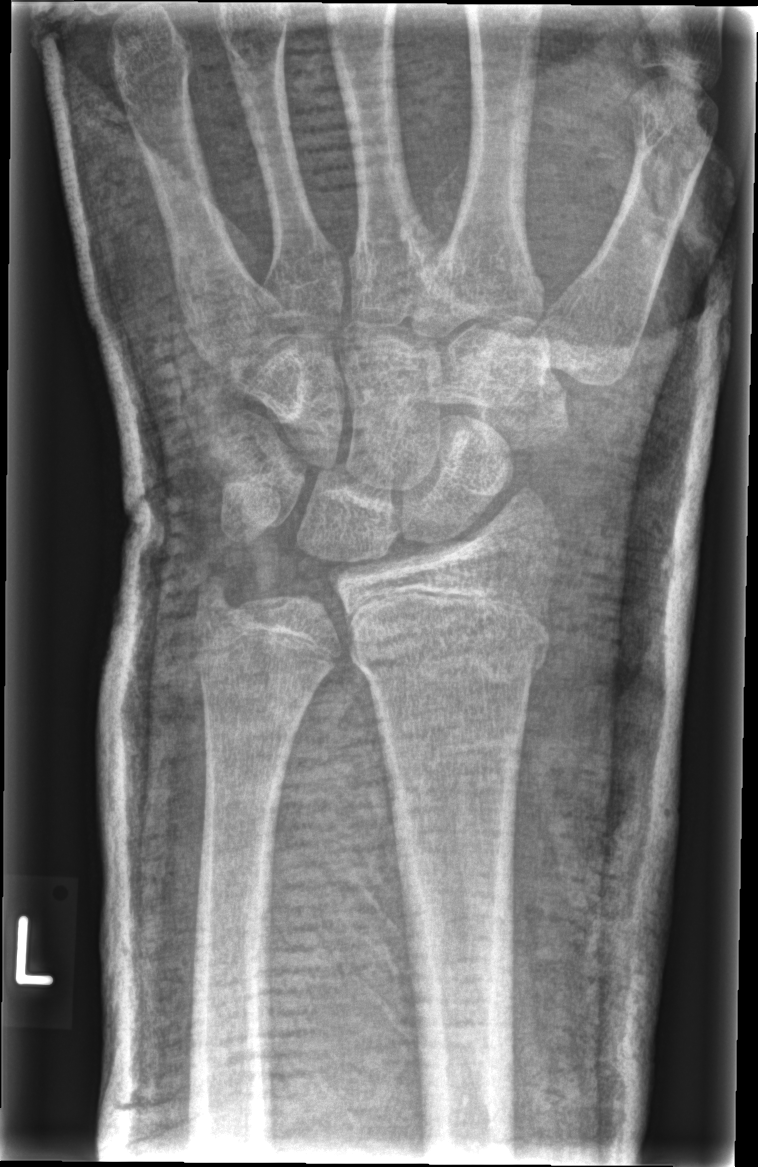 L plain radiograph of the wrist · PA view · 758x1167 —
ao: 23r-M/3.1; 23u-E/7
fracture: 2 @ [x1=346, y1=590, x2=553, y2=685]; [x1=188, y1=566, x2=254, y2=633]